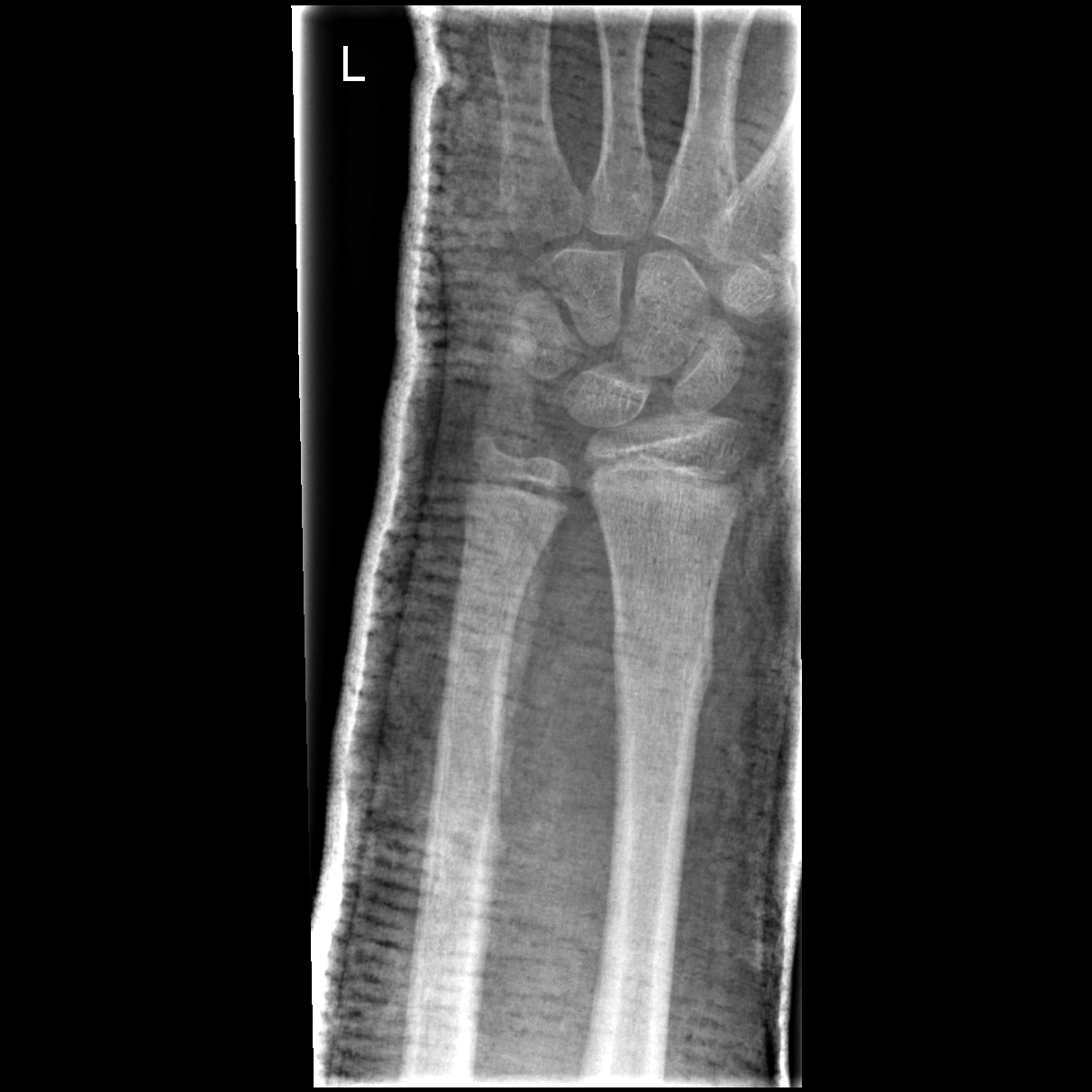

PA view · left wrist pediatric wrist radiograph · in cast.
{
  "ao": "23-M/2.1",
  "fracture": "1 @ [606, 614, 717, 714]"
}